L wrist X-ray; lateral; age 2.2 y, girl; initial study; Siemens; image 71.4 mm wide 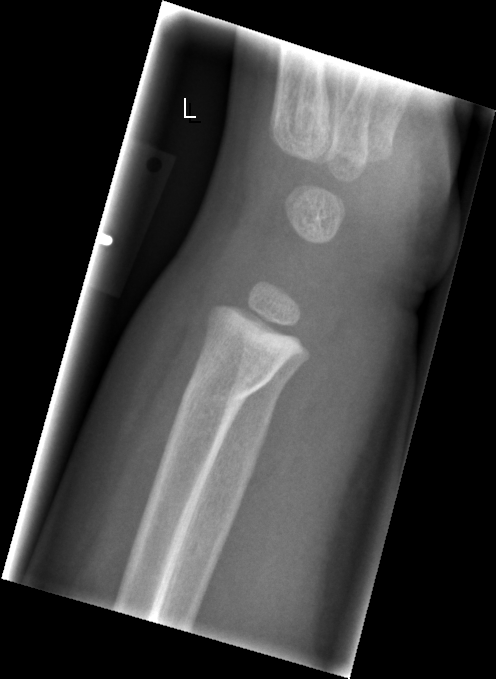
Bone fracture identified at <176,357>-<280,417>.